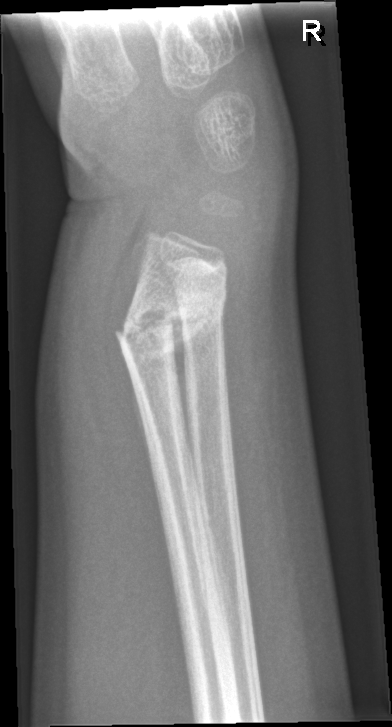
Lat | right wrist radiograph | pediatric patient (male, age 5.9) | acquired on Siemens
(pixel coordinates, top-left origin, xyxy)
Q: Any fracture seen?
A: Fracture: bbox(112, 293, 225, 363)